L plain radiograph of the wrist; PA view; pediatric patient (boy, age 9.7); index exam; image size 576x932 —

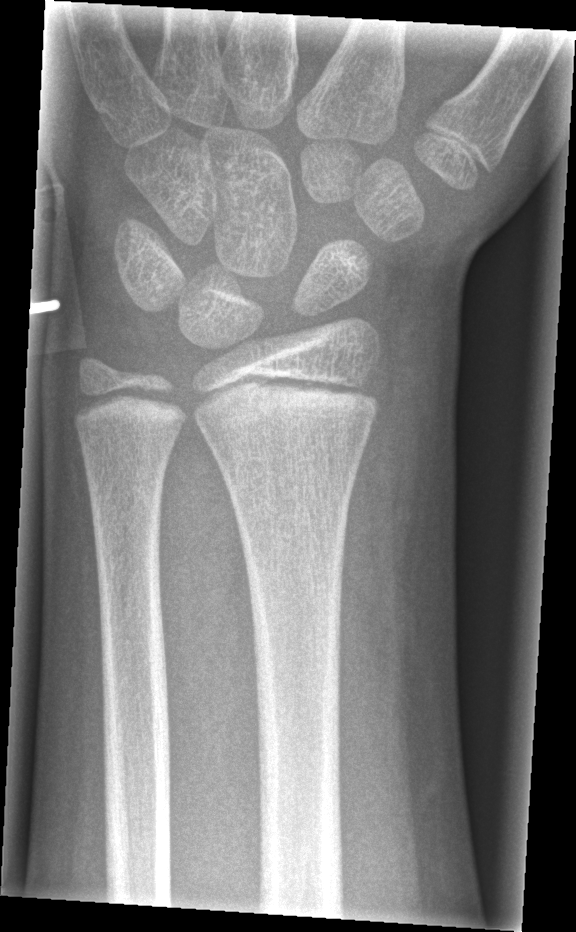
Bone fracture = present but not clearly seen in this view